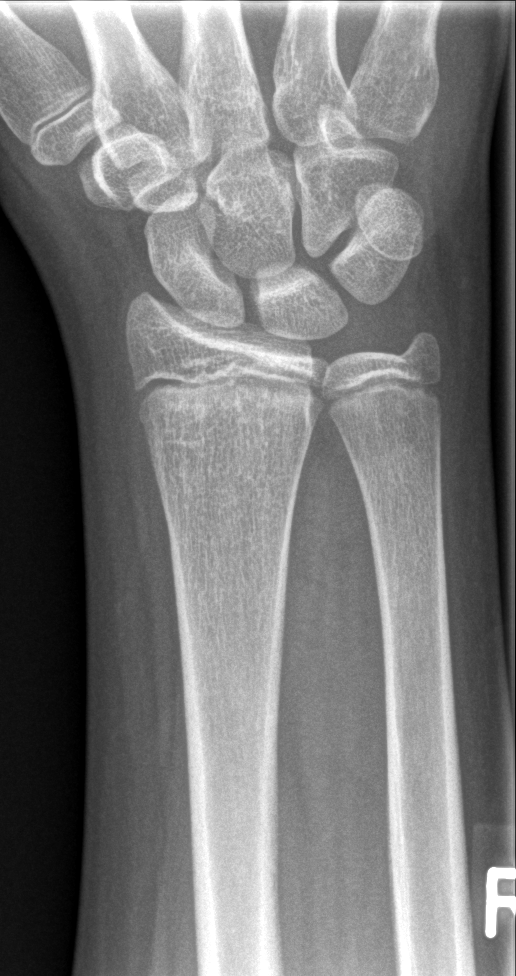
Posteroanterior projection · R wrist radiograph:
Fracture classified AO/OTA 23r-M/2.1.
Fracture present but not clearly seen in this view.